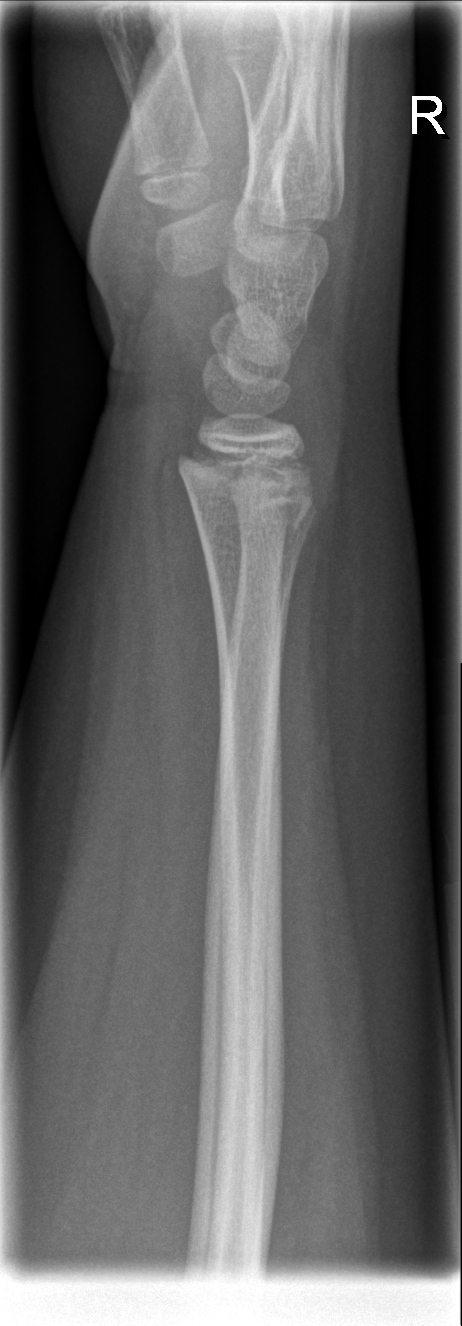
Lateral view | Rt plain radiograph of the wrist | pediatric patient (male, age 9.8):
• Coordinates are [x1, y1, x2, y2] in image pixels.
• Fracture: [x1=176, y1=441, x2=324, y2=547].